Frontal view | left wrist pediatric wrist radiograph | 752 by 1218 pixels
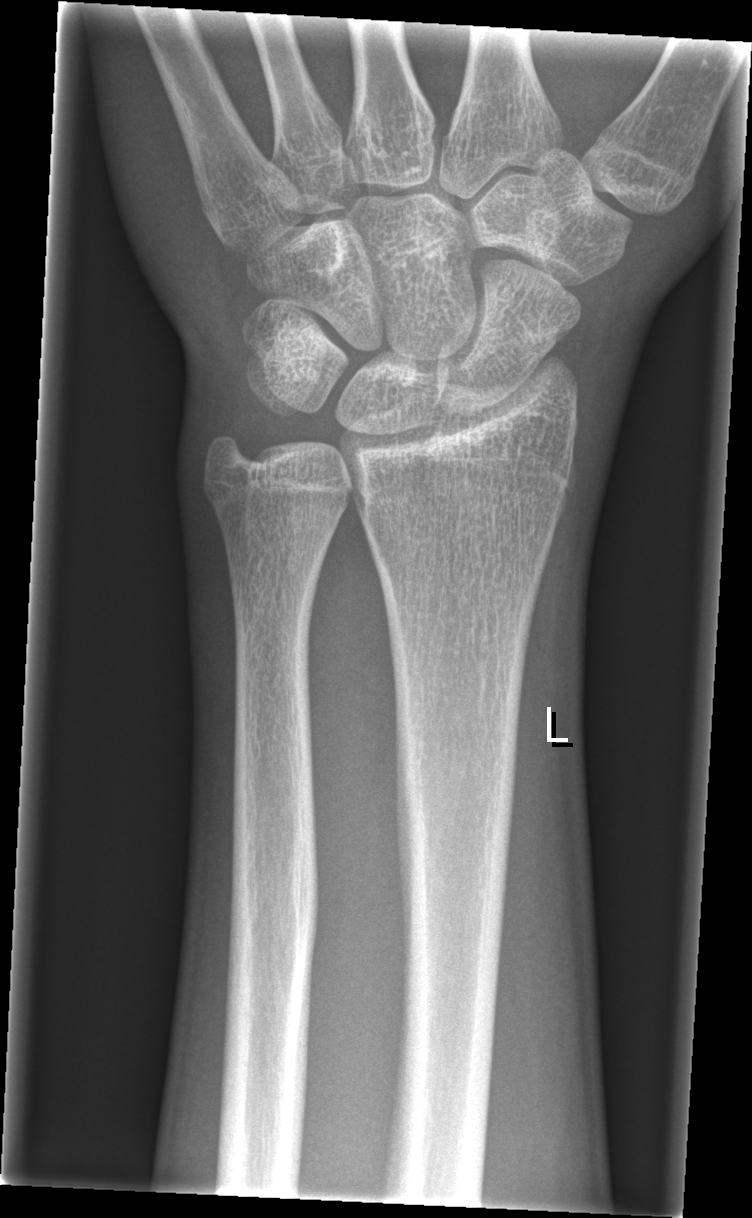
Fx: none.